Posteroanterior · L wrist XR · follow-up study · cast in situ · acquired on Siemens · image 92.4 mm wide. 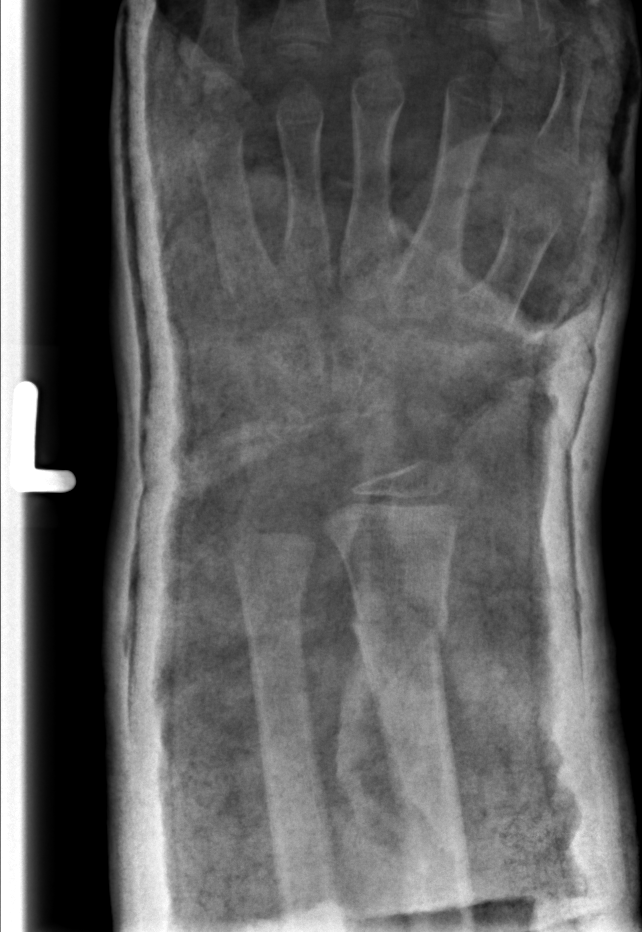 AO code 23r-M/3.1.
One Fx at 346 592 454 653.